Right wrist radiograph | posteroanterior | Siemens
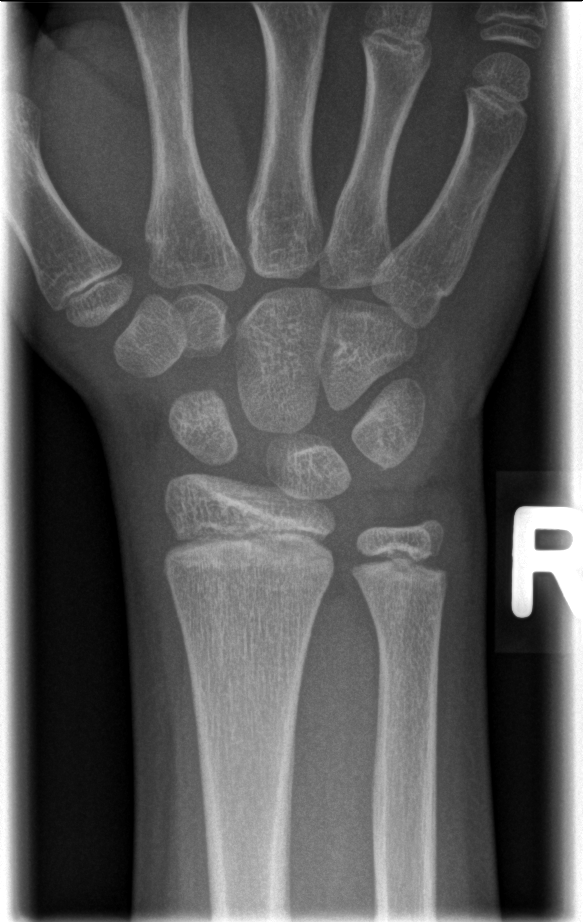

{"fracture": "none labeled"}